Lat view, left plain radiograph of the wrist, 12.6y F: 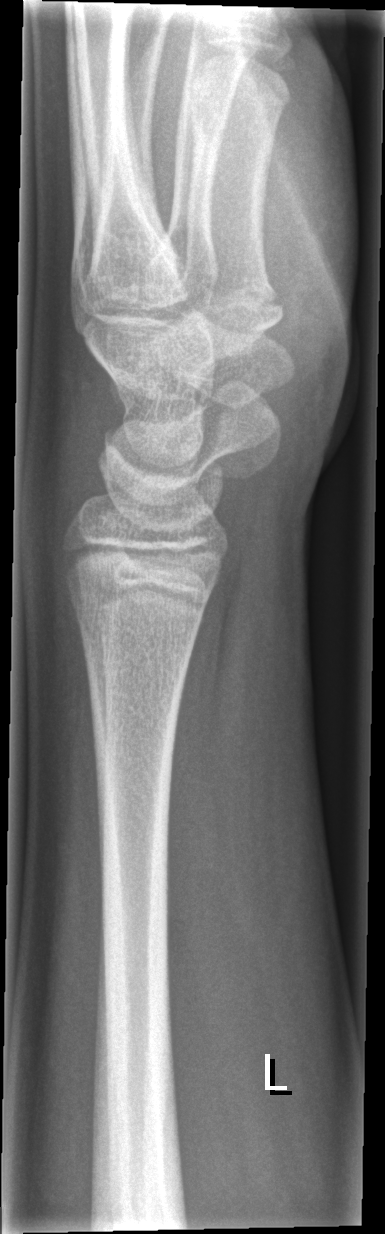
No fracture annotation.